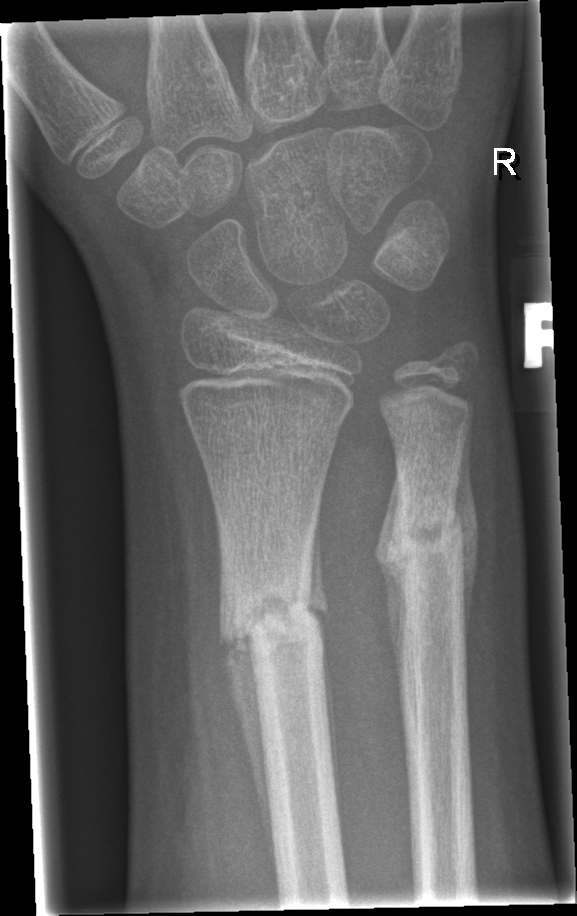 Posteroanterior view | R plain radiograph of the wrist | 10.8y M | subsequent exam —
(boxes as x1,y1,x2,y2 (top-left / bottom-right, pixel units))
Periosteal new bone: 4 @ <221,636>-<278,892>; <307,504>-<339,828>; <374,468>-<405,695>; <454,411>-<482,659>
Fx: 2 @ <383,481>-<480,614>, <214,561>-<331,671>
Osteopenia: present
AO/OTA: 23-M/3.1